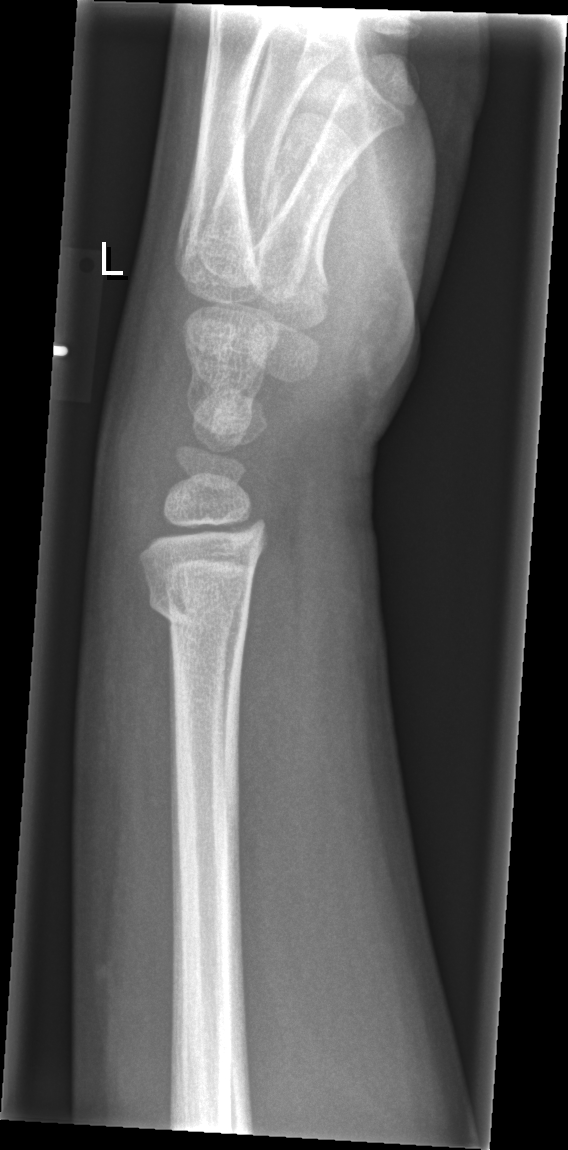
Lt plain radiograph of the wrist · lat projection · detector: Siemens · 568 x 1150 px
Fx: bbox(142, 577, 256, 643). AO/OTA classification: 23r-M/2.1.